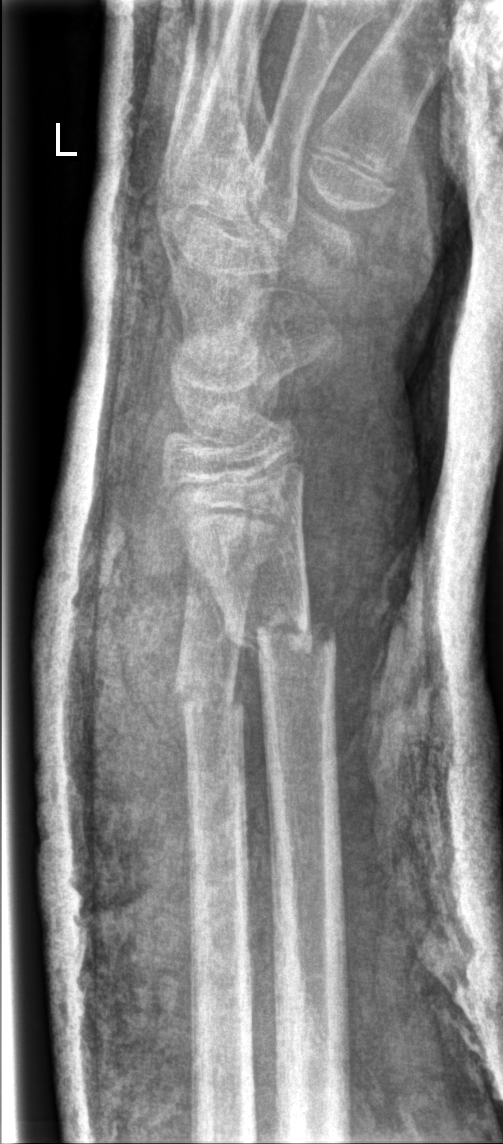 Lat, left wrist X-ray, age 13.2 y, male, cast in situ.
Boxes as x1,y1,x2,y2 (top-left / bottom-right, pixel units). AO code 23-M/3.1. Bone fracture identified at (220, 595, 338, 670), (170, 667, 249, 727).